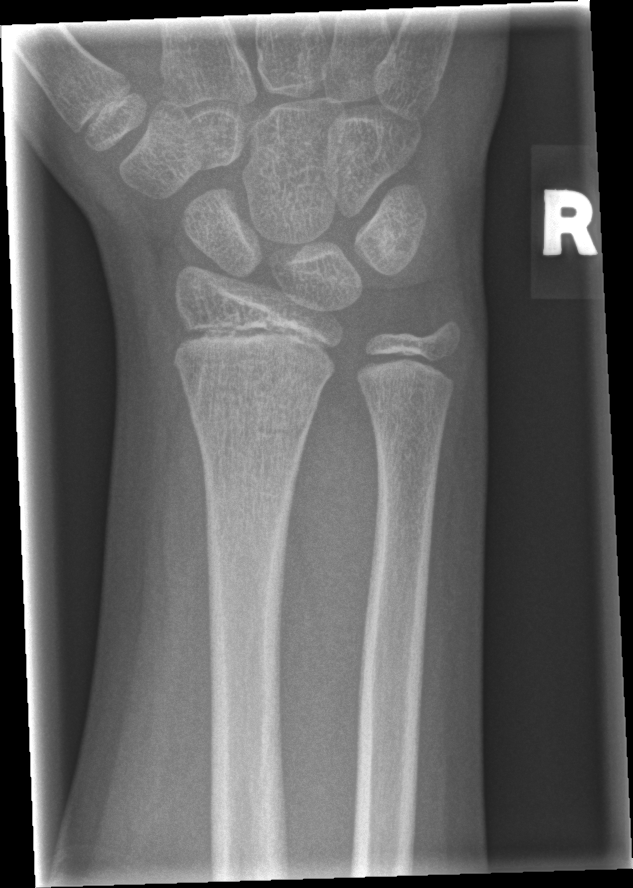 AP · right wrist XR.
{"_coords": "bounding boxes in image-pixel xyxy", "fracture": "<186,385>-<318,458>", "ao": "23r-M/3.1"}